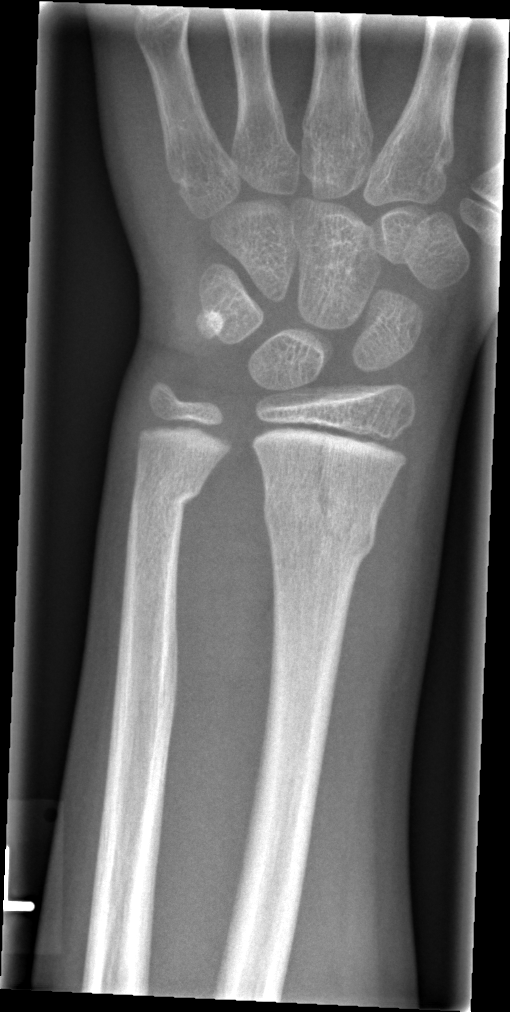
Frontal view, Lt plain radiograph of the wrist, 7.6y F
Bounding boxes in image-pixel xyxy.
Bone fracture identified at (left=256, top=474, right=384, bottom=569) (left=127, top=470, right=209, bottom=520).